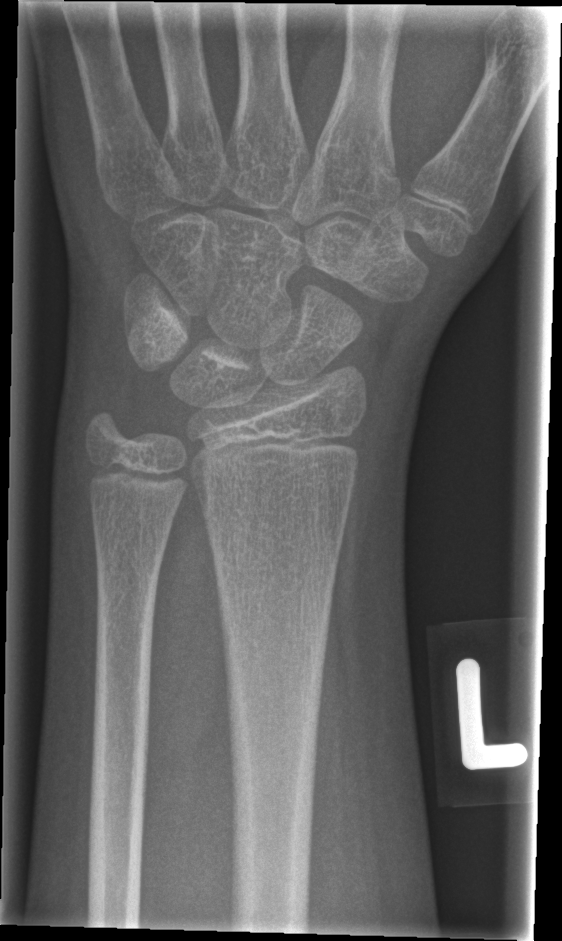

PA/AP view; L wrist XR; pediatric patient (female, age 11.5); presentation radiograph; acquired on Siemens; image width 80.9 mm
{
  "fracture": "none labeled"
}